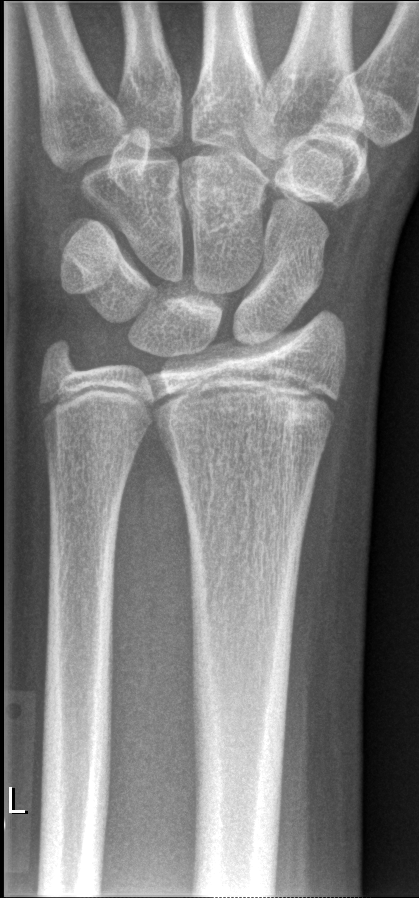
Frontal view · left wrist plain film · image width 60.3 mm.
• Fracture: none labeled.